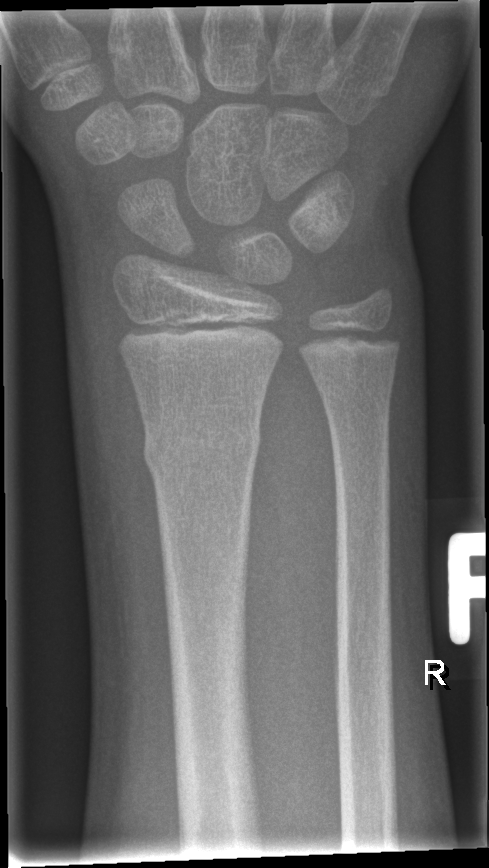

Right wrist XR, PA/AP, 8.5-year-old female
{
  "_coords": "bounding boxes in image-pixel xyxy",
  "fracture": "1 @ <139,416>-<263,481>"
}